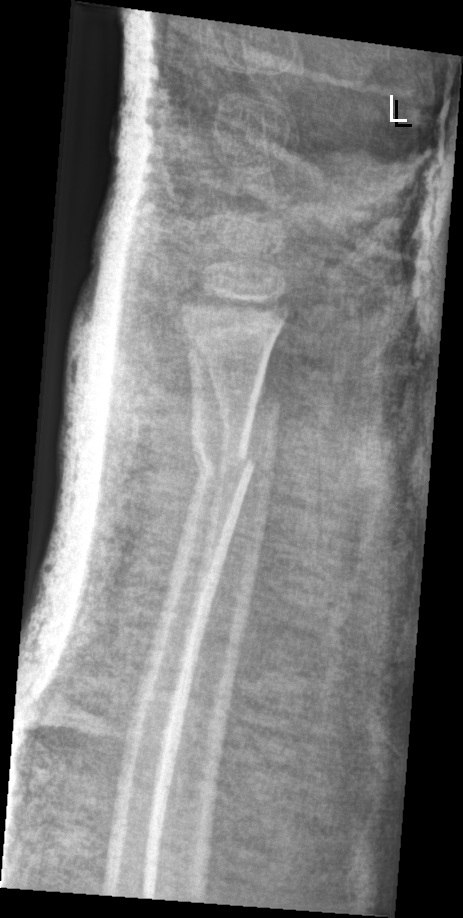
Left wrist plain film; lateral projection; follow-up; Siemens:
* Bone fracture identified at 215,370,287,426 | 183,439,266,487.
* AO/OTA classification: 23-M/3.1.